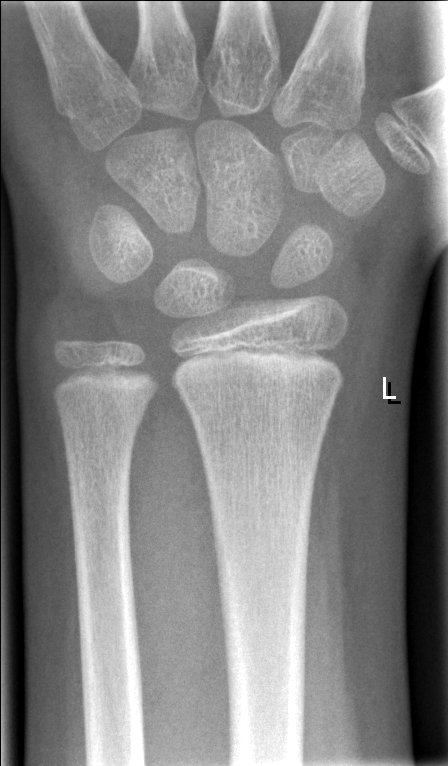

AP · Lt wrist XR · presentation radiograph
No Fx annotated.